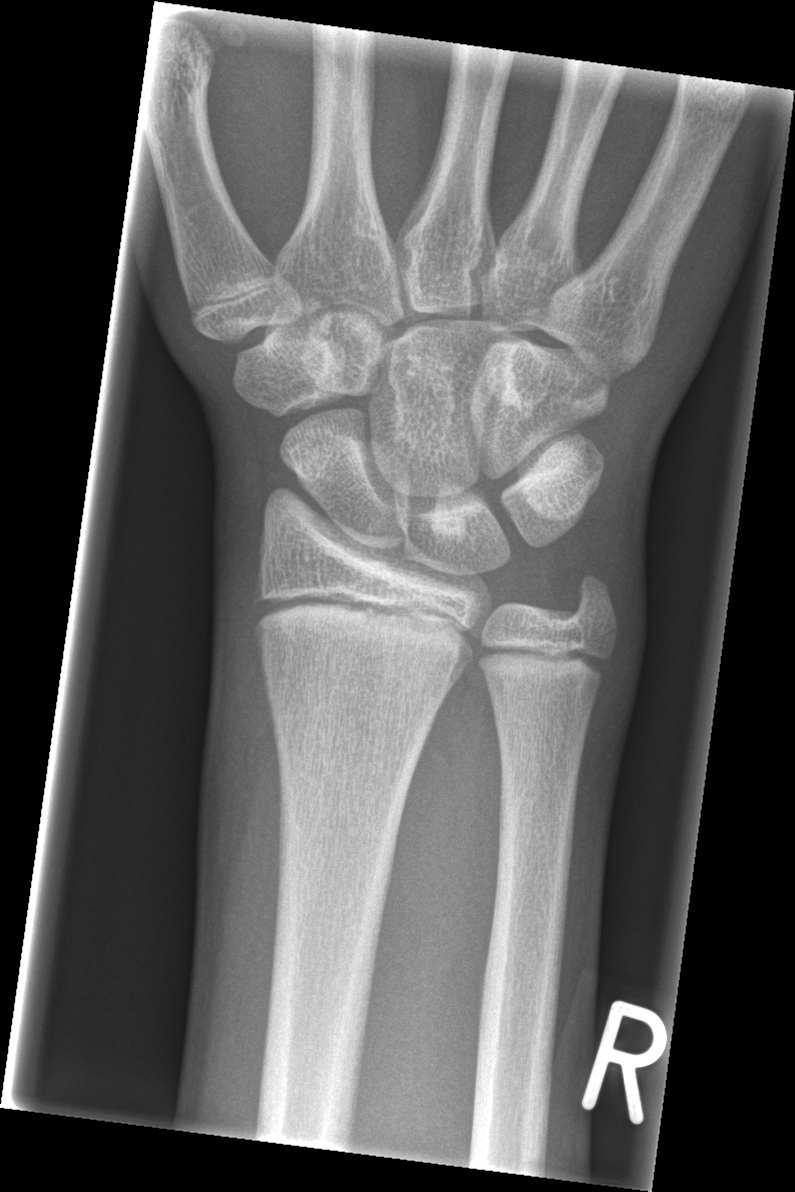
PA, right wrist XR, 13.1y M, presentation radiograph, image size 795x1192 —
No fracture annotation.